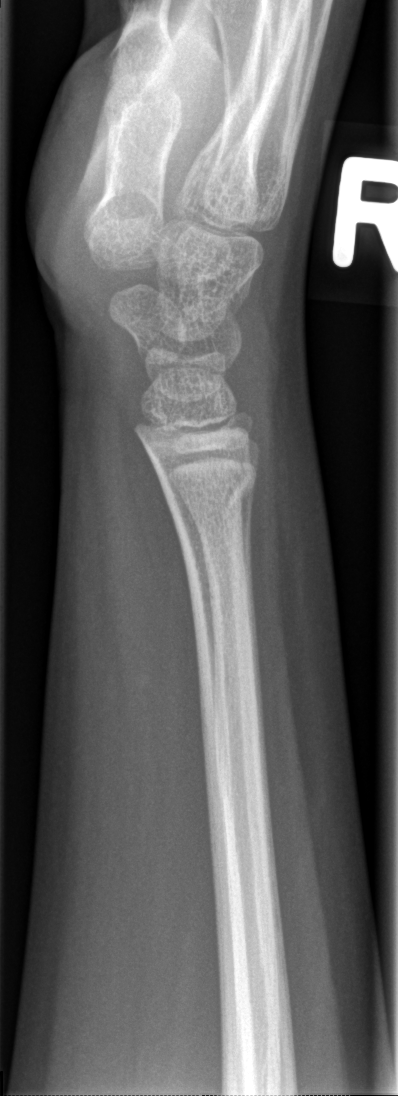
Lateral; right wrist pediatric wrist radiograph; 8y F; 57.3 mm image width.
(boxes as x1,y1,x2,y2 (top-left / bottom-right, pixel units))
Fx = (left=159, top=464, right=261, bottom=522)